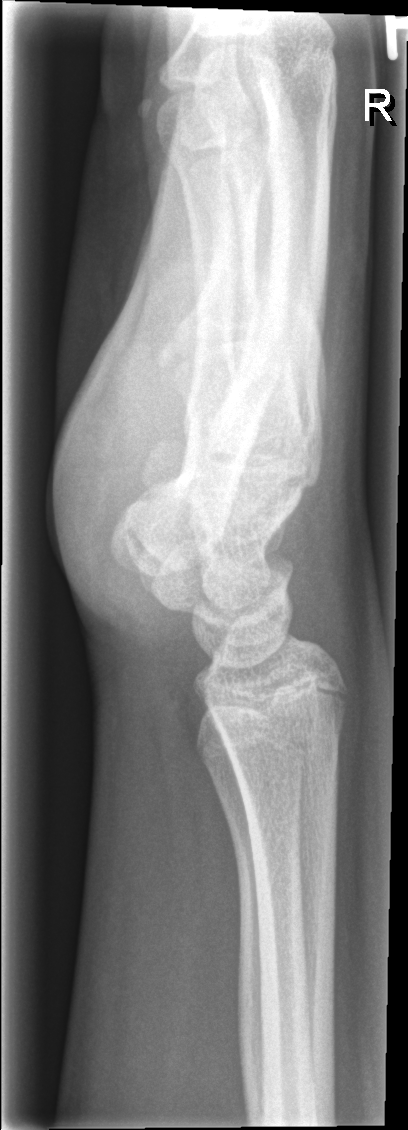 Lateral view, right wrist X-ray, acquired on Siemens —
{"fracture": "none labeled"}